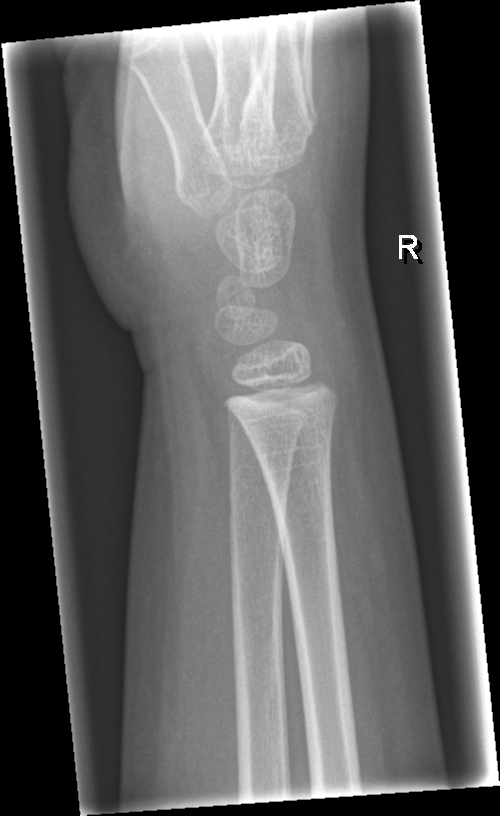

R wrist radiograph | lat | index exam.
No Fx annotated.